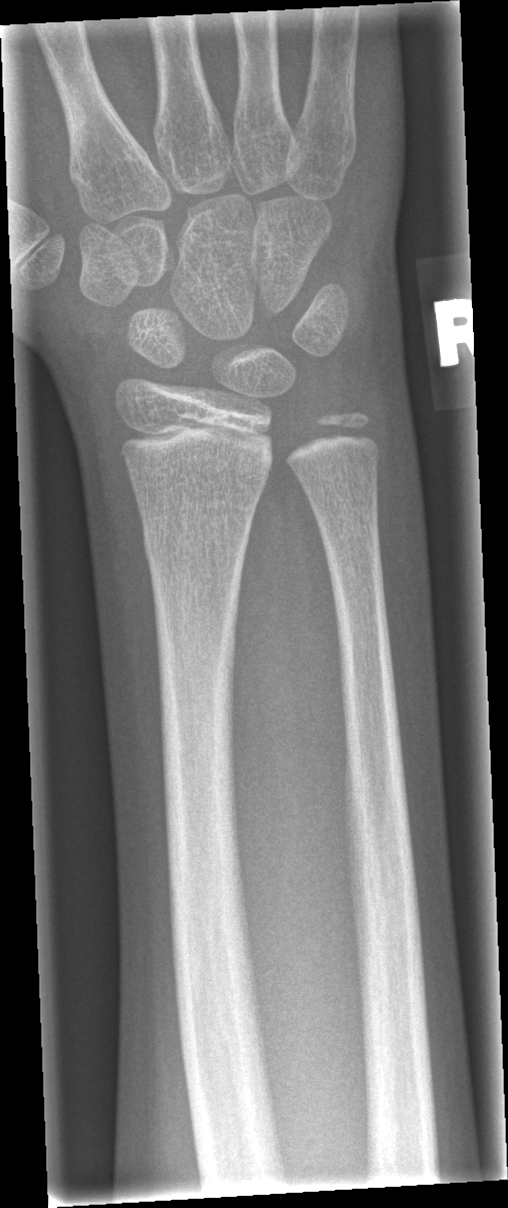 Rt wrist plain film; PA view; 508 by 1208 pixels —
- AO code 23r-M/2.1.
- Bone fracture — bbox(138, 505, 253, 567).